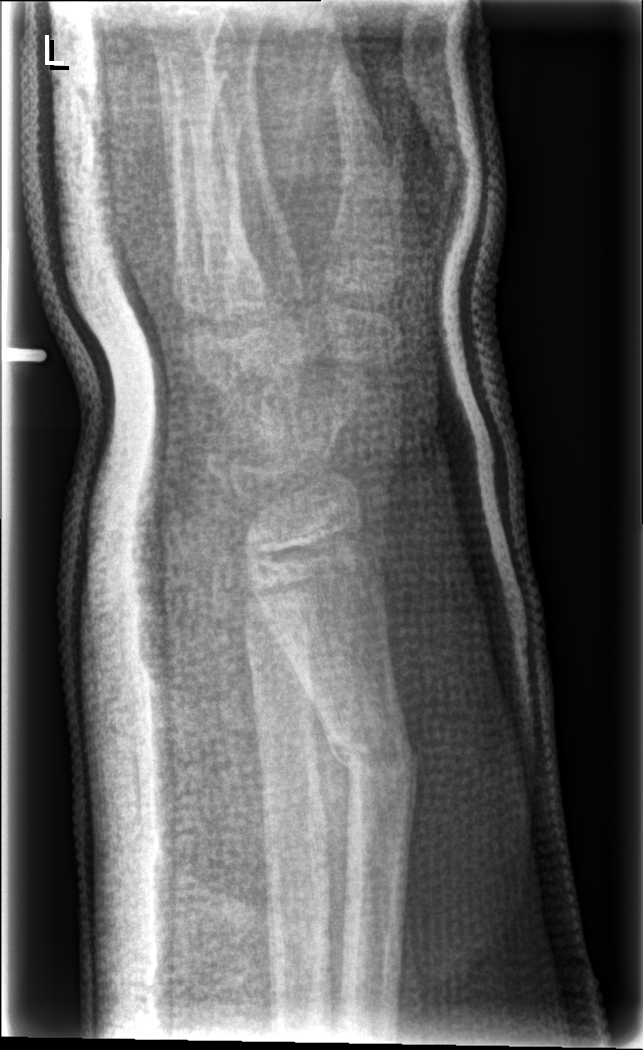
Left wrist plain film · lateral view · 9.1y F · follow-up:
* Fracture — (left=327, top=736, right=419, bottom=784).
* AO/OTA classification: 23r-M/3.1.